Lat | R pediatric wrist radiograph —

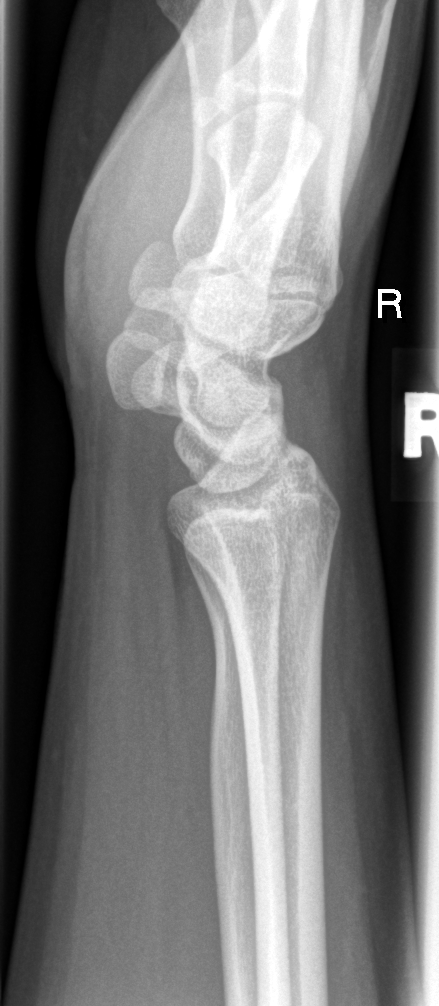 • No fracture bounding box.